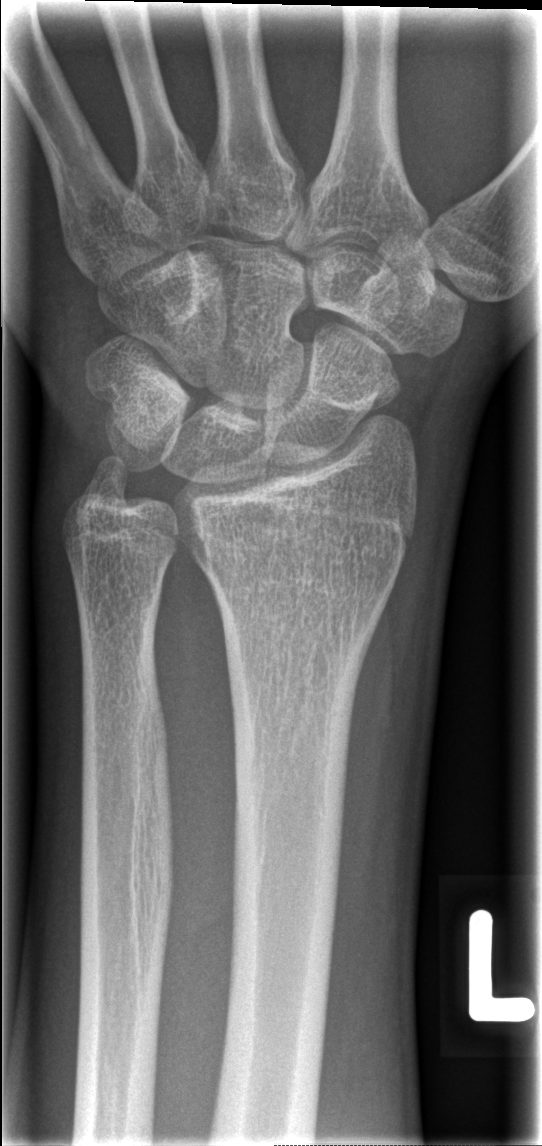 PA projection | Lt pediatric wrist radiograph | age 16.7 y, boy | acquired on Siemens
- Fracture classified AO/OTA 23r-M/2.1.
- Fracture present but not clearly seen in this view.